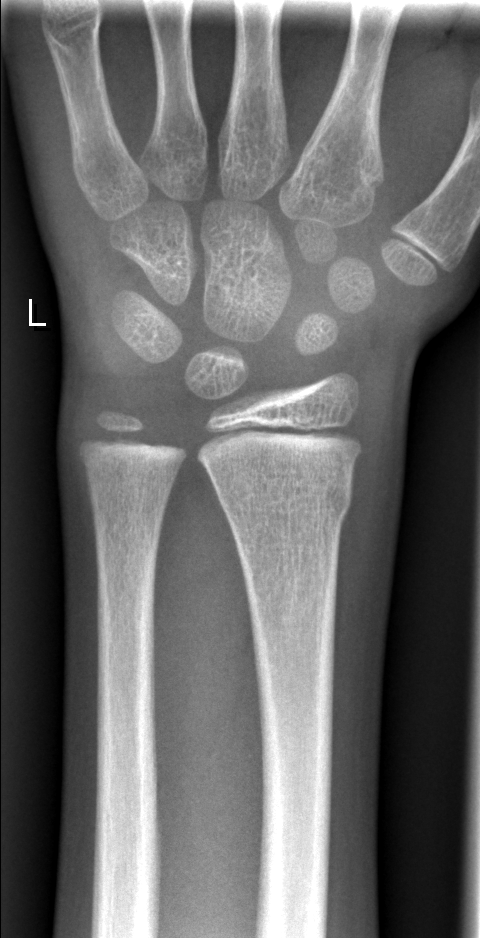 AP projection | left pediatric wrist radiograph | pediatric patient (boy, age 8.1) | presentation radiograph.
• AO/OTA classification: 23r-M/2.1.
• Fracture: [210, 459, 358, 525].